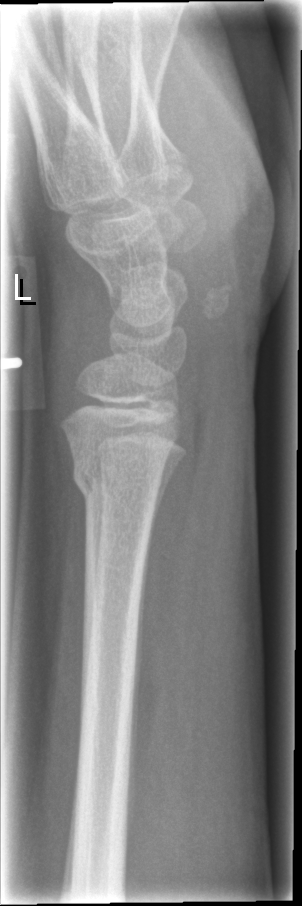

Lateral · left wrist radiograph · presentation radiograph —
FINDINGS — Bone fracture: [x1=68, y1=449, x2=167, y2=509]. AO/OTA classification: 23r-M/2.1.